L wrist XR · lateral view · Siemens.

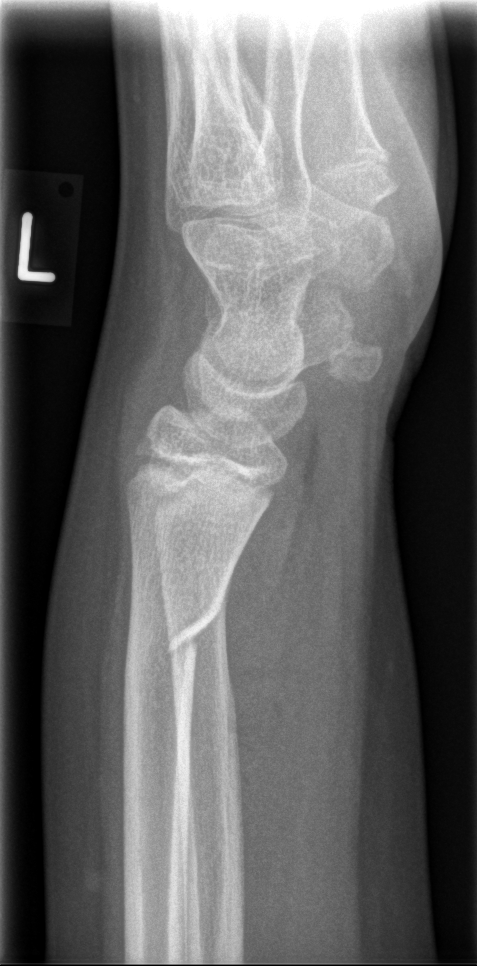 Findings: (coordinates are [x1, y1, x2, y2] in image pixels) AO/OTA classification: 23-M/2.1. Fracture identified at bbox(121, 596, 227, 691).